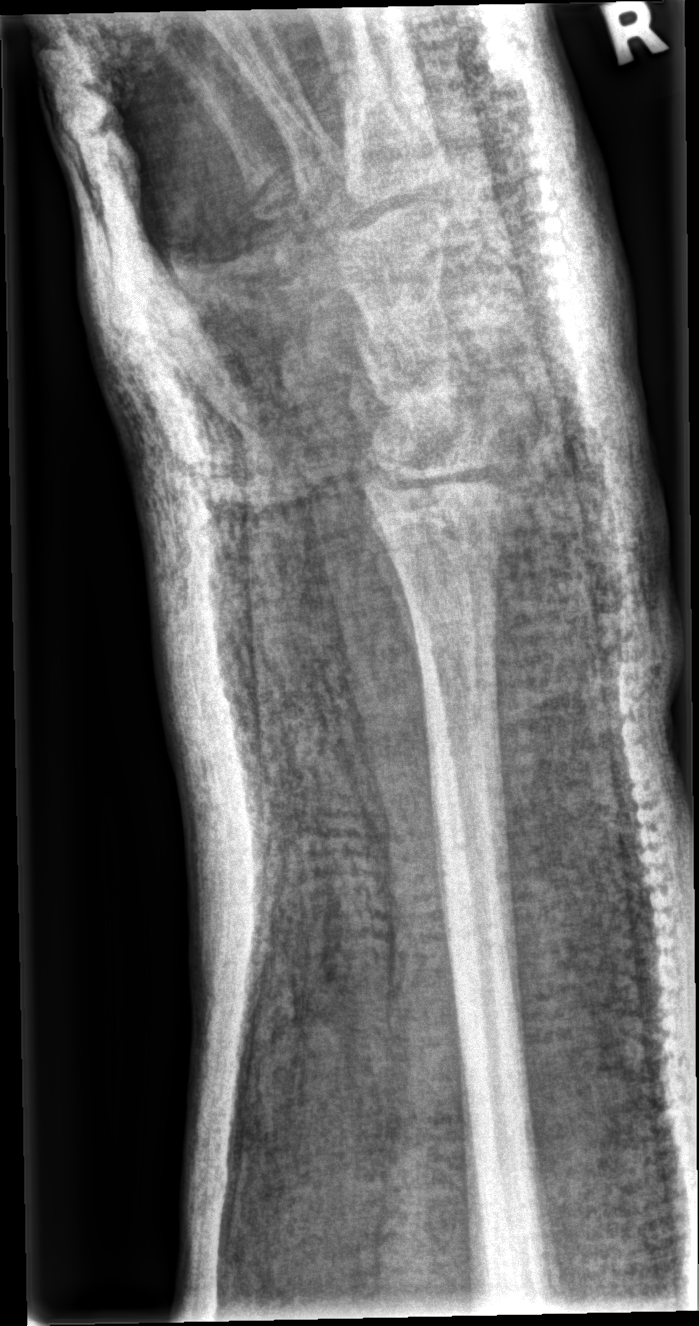
Lat projection | right wrist radiograph | 12.9y M | detector: Siemens | image size 699x1326.
Findings: AO code 23u-M/2.1. Fx: present but not clearly seen in this view.